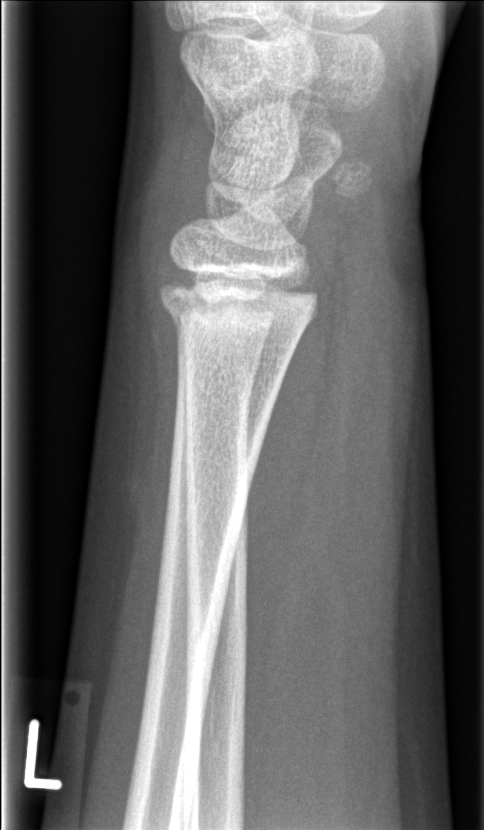

Left pediatric wrist radiograph; lateral projection; acquired on Siemens; 484 by 830 pixels:
(bounding boxes in image-pixel xyxy)
Fx = (left=154, top=265, right=322, bottom=343)